PA/AP projection; left wrist X-ray; initial study

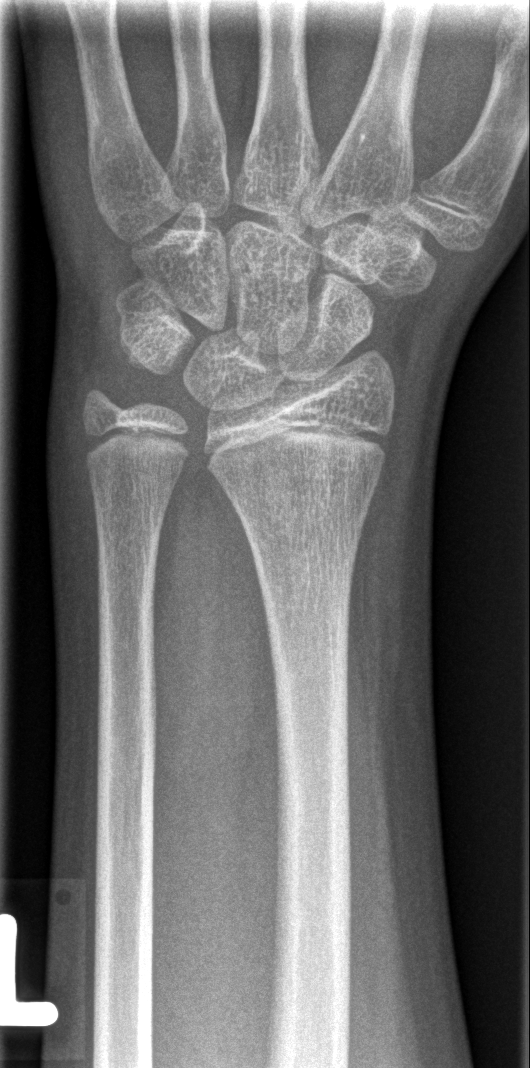
Q: Is there a fracture?
A: Fx: none